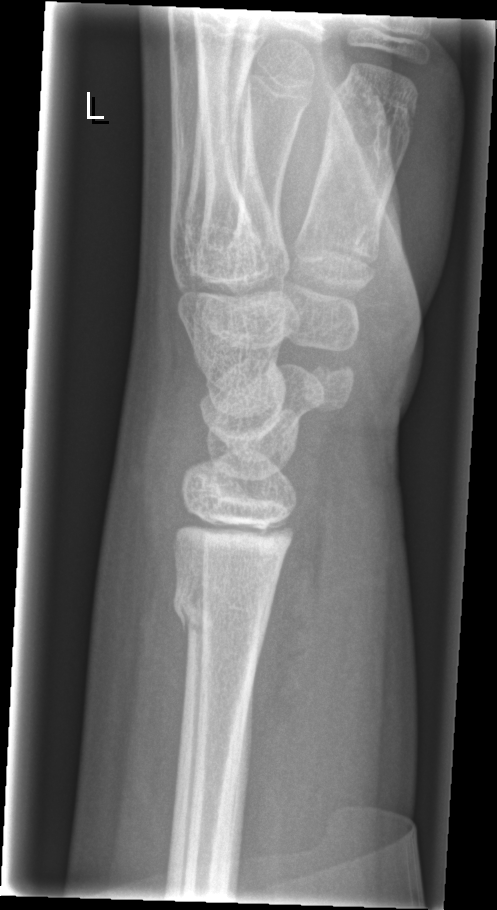 Lateral view; Lt pediatric wrist radiograph; presentation radiograph.
FINDINGS — One Fx at (left=170, top=575, right=278, bottom=648). Positive pronator fat-pad sign identified at (left=239, top=500, right=335, bottom=840). AO/OTA classification: 23r-M/2.1; 23u-E/7.